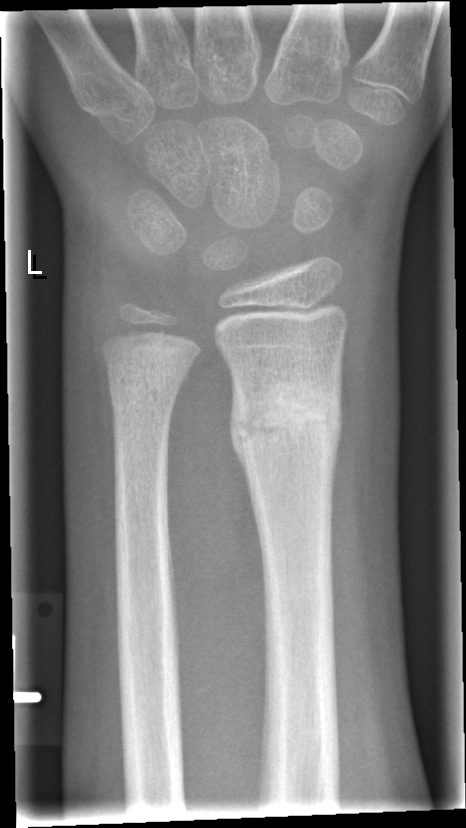

Left wrist X-ray | PA | follow-up | image 67.1 mm wide
Fx = [227, 376, 344, 470]; [108, 361, 187, 419]
Osteopenia = present
AO classification = 23r-M/3.1; 23u-M/2.1